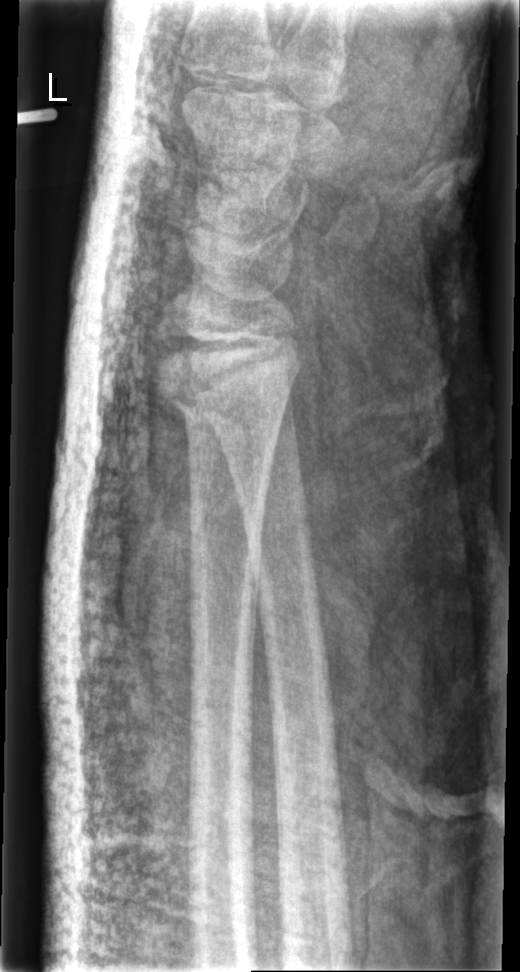
Lt pediatric wrist radiograph · lat · in cast.
(pixel coordinates, top-left origin, xyxy)
fracture = 1 @ [153, 359, 304, 438]
AO/OTA = 23-M/2.1